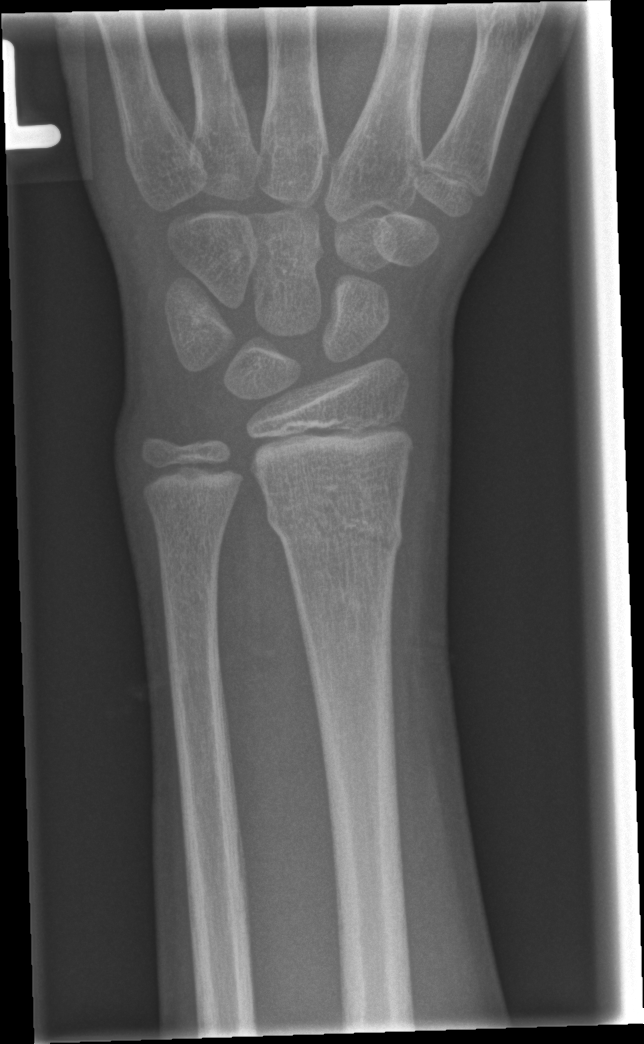

PA/AP | L wrist radiograph | index exam | image size 644x1044:
Bone fracture — bbox(263, 498, 408, 564). AO code 23r-M/3.1.